PA/AP view; right wrist X-ray; cast present; 97.9 mm image width 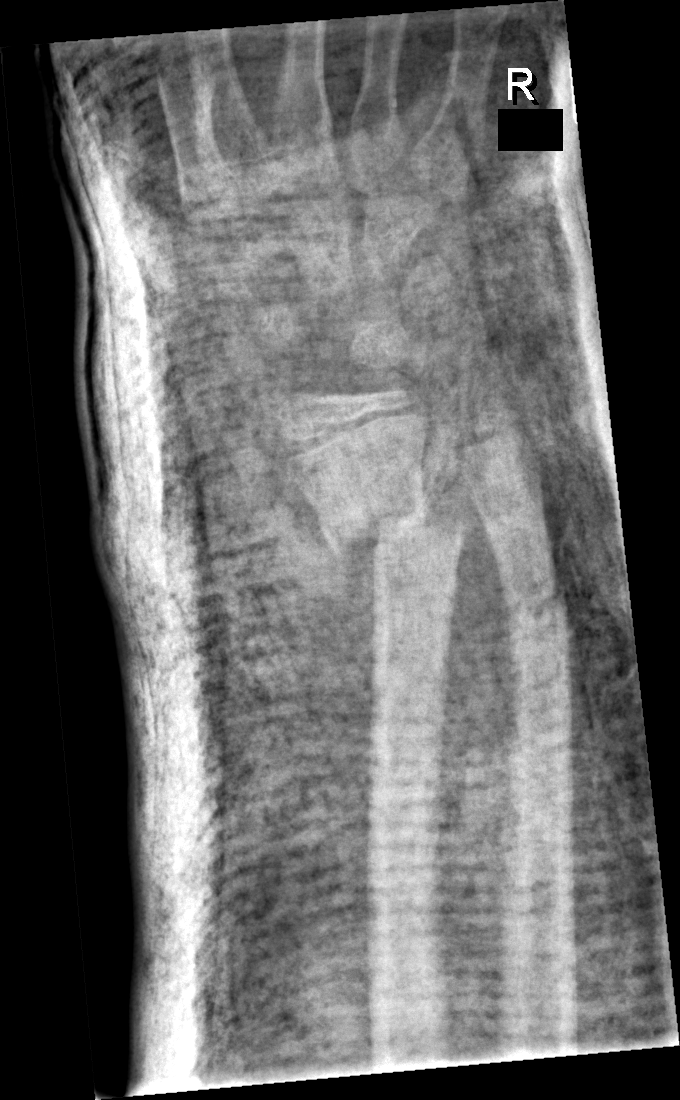

(pixel coordinates, top-left origin, xyxy)
AO classification = 23-M/3.1
bone fracture = 2 @ <324,493>-<469,577>, <502,578>-<572,633>